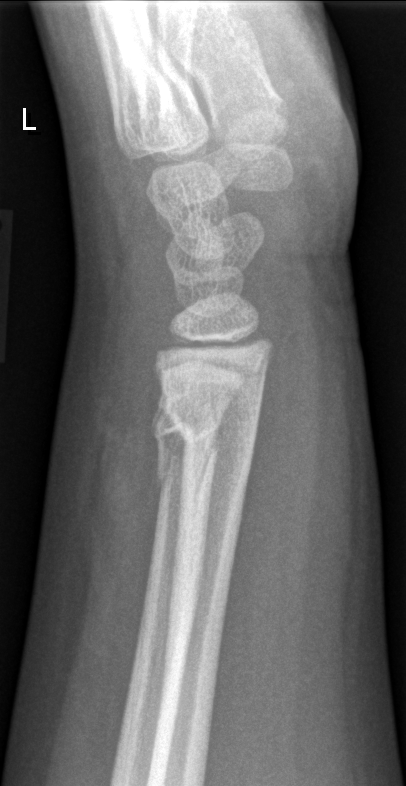 Left wrist XR; lateral; pediatric patient (female, age 6.4); 406 by 786 pixels —
{
  "fracture": "2 @ [x1=147, y1=388, x2=261, y2=487]; [x1=145, y1=386, x2=222, y2=494]",
  "softtissue": "1 @ [x1=75, y1=319, x2=170, y2=605]"
}